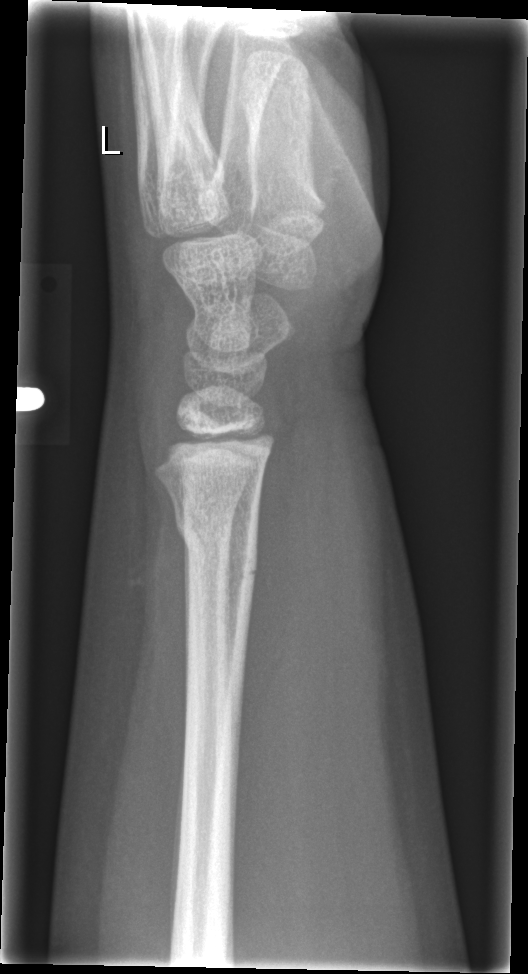

Left wrist pediatric wrist radiograph · lat · pediatric patient (female, age 7.1) · presentation radiograph · Siemens:
FINDINGS — (boxes as x1,y1,x2,y2 (top-left / bottom-right, pixel units)) Pronator sign identified at (left=233, top=404, right=340, bottom=751). Fracture — (left=171, top=499, right=259, bottom=580).